PA · L wrist X-ray:
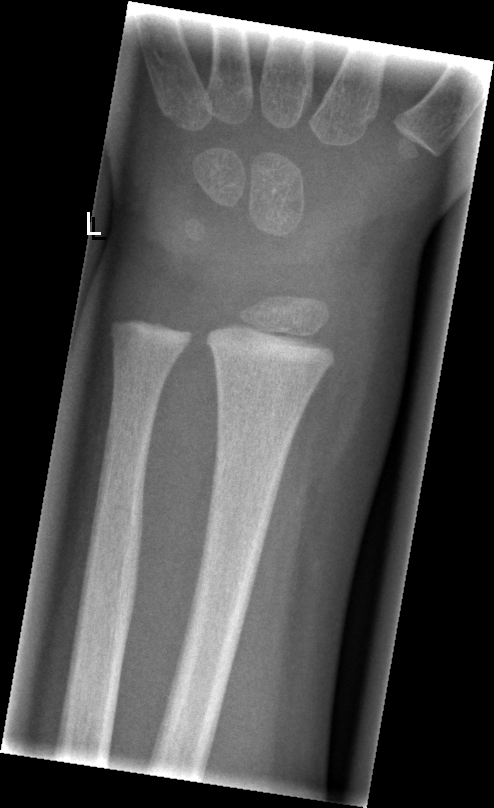

No Fx annotated.